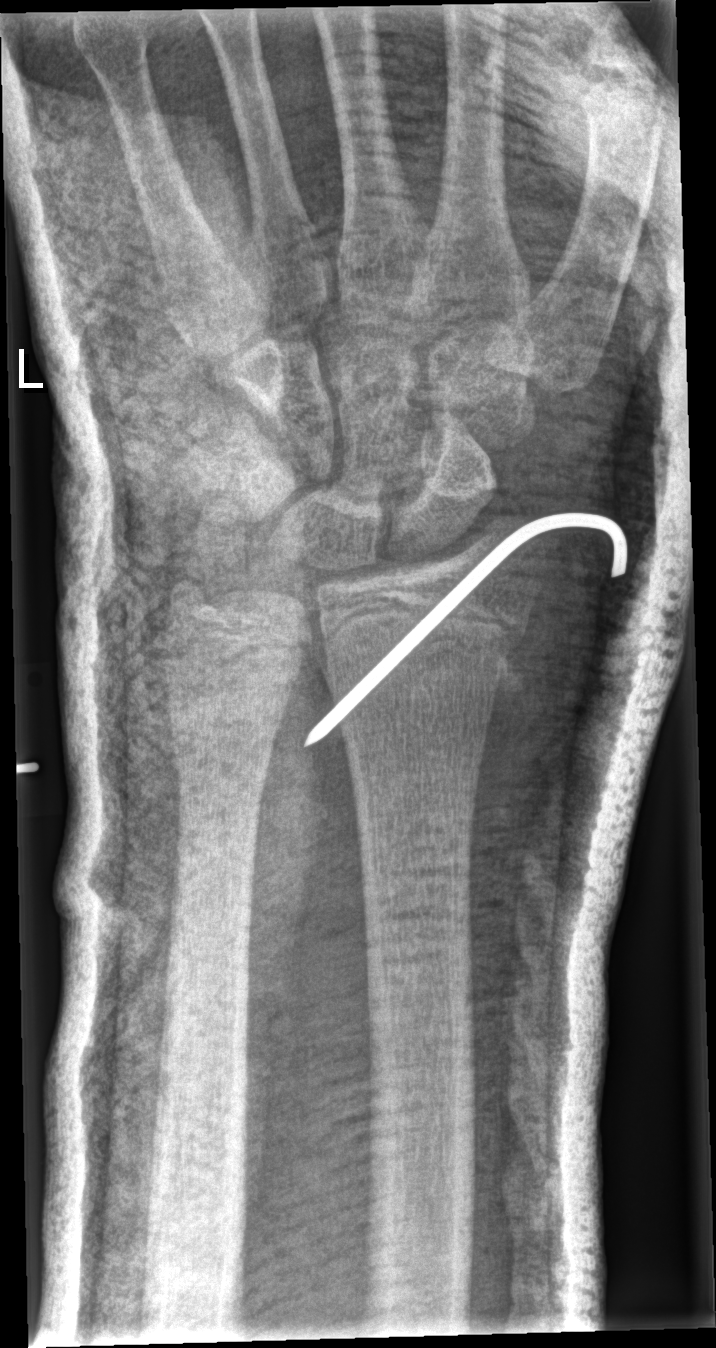 PA; L wrist plain film; follow-up; 103.1 mm image width.
(bounding boxes in image-pixel xyxy)
Q: Is there a fracture?
A: Bone fracture: (305, 607, 535, 699)
Q: Any metal present?
A: Hardware — (307, 514, 628, 749)